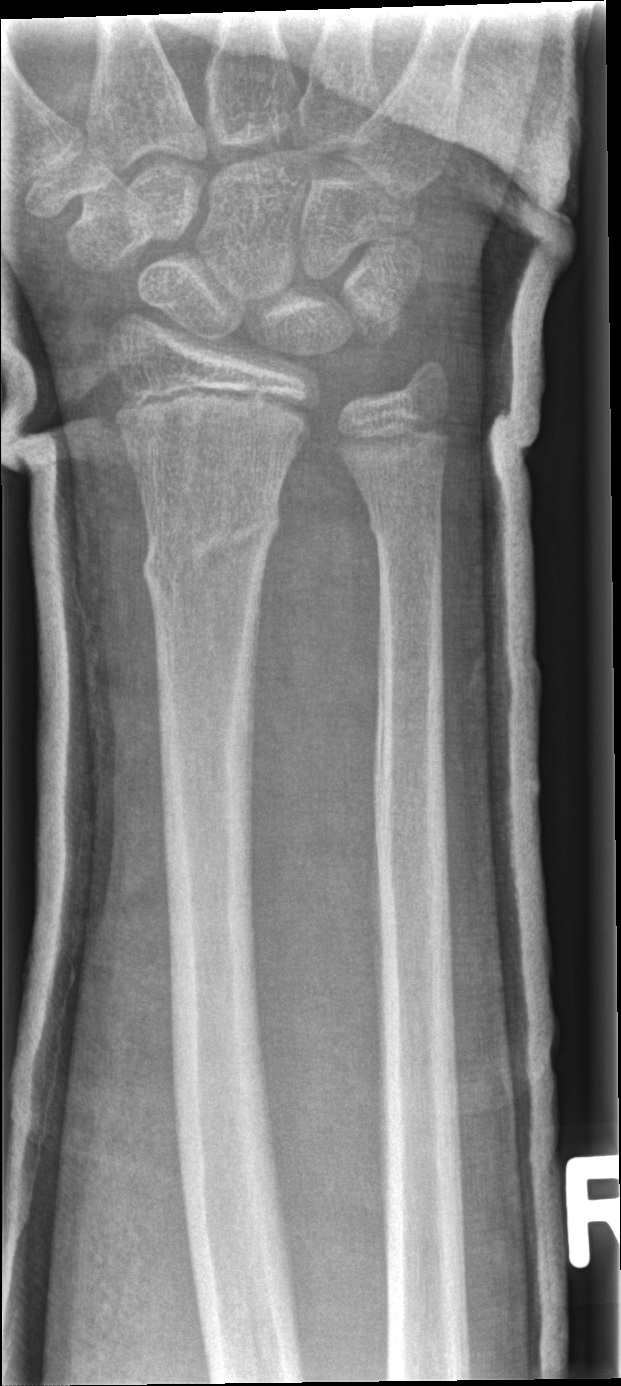
AP view; right wrist X-ray
(bounding boxes in image-pixel xyxy)
Q: Fracture present?
A: Fx: 137,500,282,608
  365,497,448,549